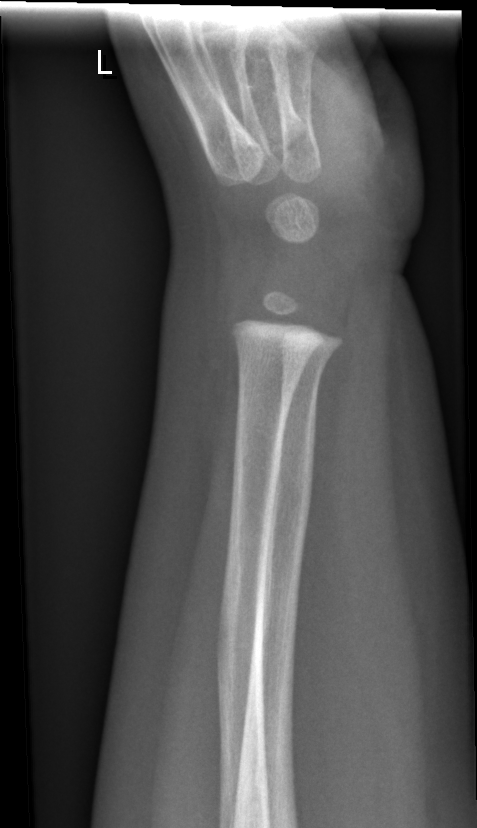
Lateral view; L wrist radiograph; initial study
No Fx annotated.